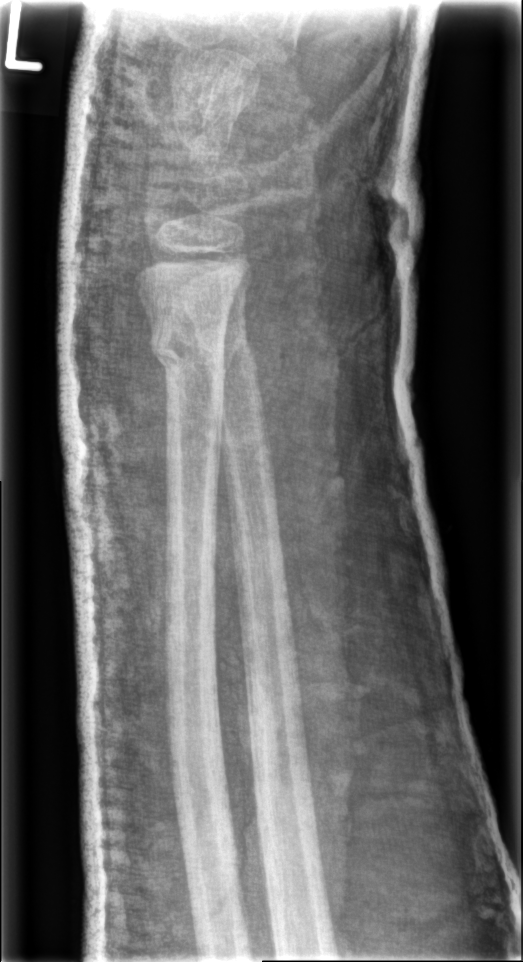
L wrist radiograph · lat projection · follow-up study · cast present.
FINDINGS — (pixel coordinates, top-left origin, xyxy) Two Fx at 145 309 228 380; 199 321 255 373. AO/OTA classification: 23-M/3.1.